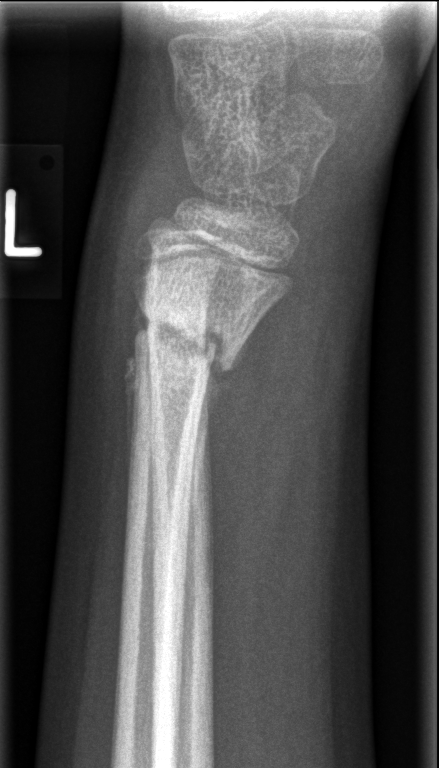

Lat; left wrist pediatric wrist radiograph; acquired on Siemens
Q: Is there osteopenia?
A: Osteopenia
Q: Locate any fractures.
A: One fracture at 134,299,260,402
Q: Any periosteal thickening?
A: Periosteal reaction: 186,323,251,504
  123,301,154,492